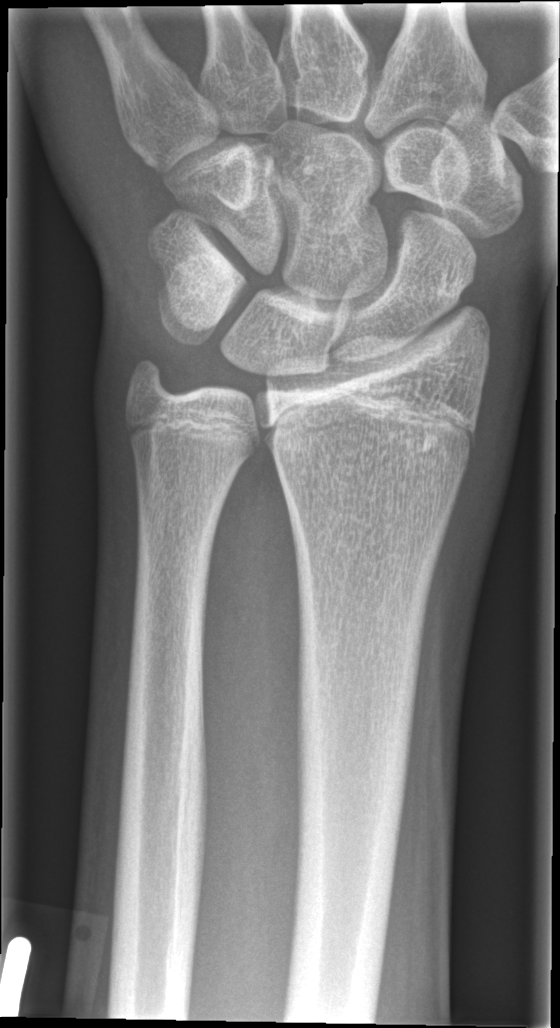 Left wrist X-ray, PA projection —
{
  "fracture": "none labeled"
}